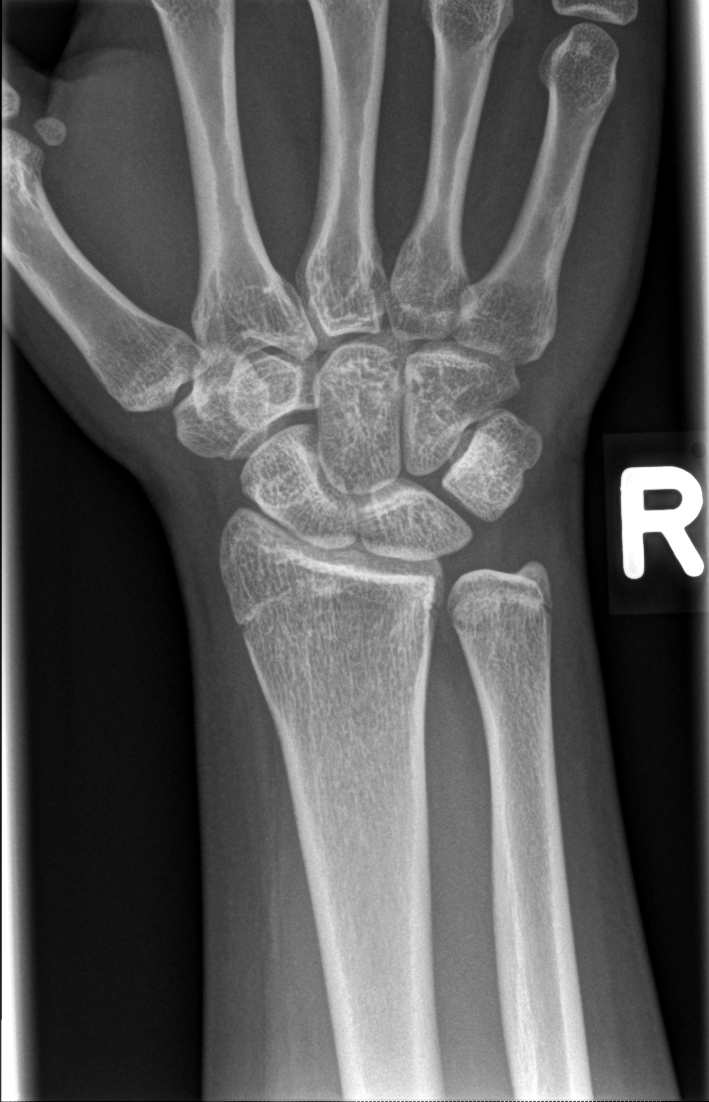
Rt wrist radiograph; AP projection; age 16.4 y, girl; presentation radiograph:
Q: Fracture present?
A: Fx: none